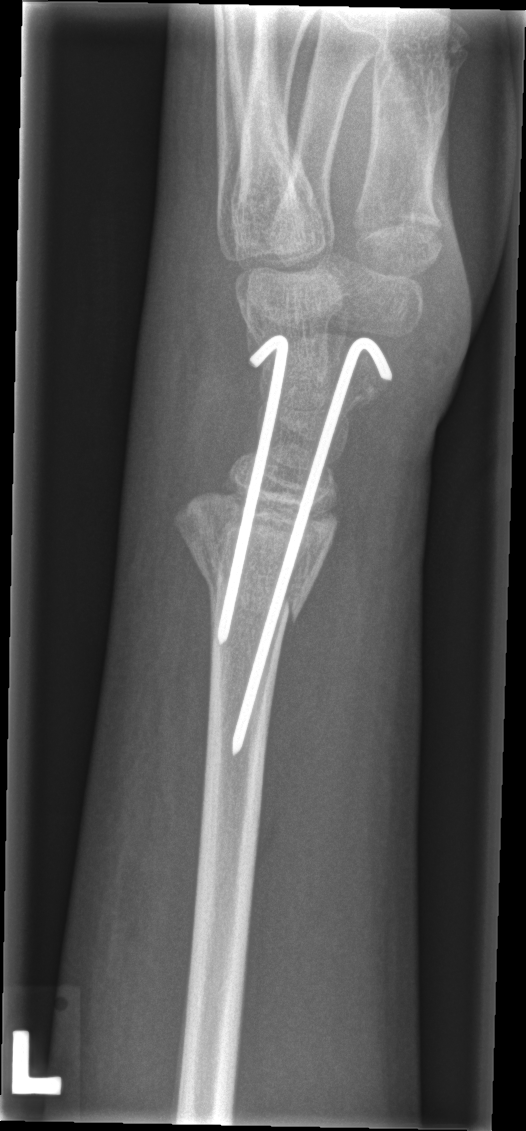
Lateral | L wrist radiograph
{
  "osteopenia": "present",
  "fracture": "1 @ <167,508>-<339,635>",
  "ao": "23r-M/3.1; 23u-M/2.1",
  "metal": "2 @ <228,333>-<395,759>, <213,330>-<293,649>"
}